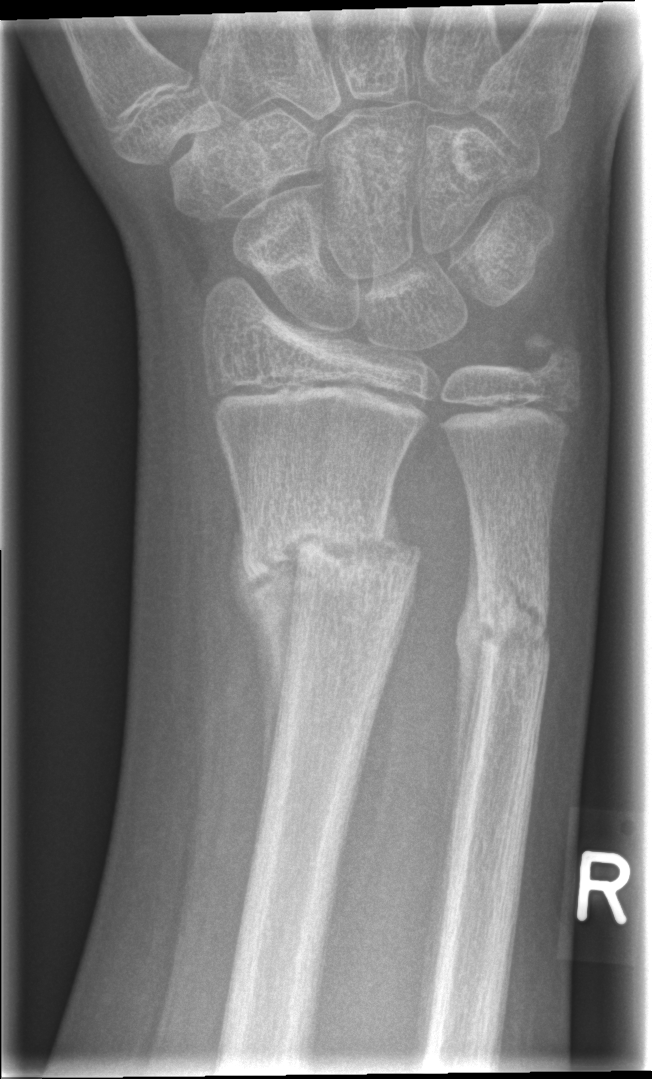 Rt plain radiograph of the wrist · frontal view · male, 13.4 yo · Siemens.
Findings: Osteopenic. Bone fracture: [x1=236, y1=495, x2=426, y2=623], [x1=471, y1=564, x2=555, y2=670], [x1=516, y1=317, x2=586, y2=389]. AO code 23r-M/3.1; 23u-M/2.1; 23u-E/7. Periosteal new bone identified at [x1=412, y1=504, x2=494, y2=1062], [x1=230, y1=540, x2=290, y2=792], [x1=380, y1=478, x2=414, y2=561].